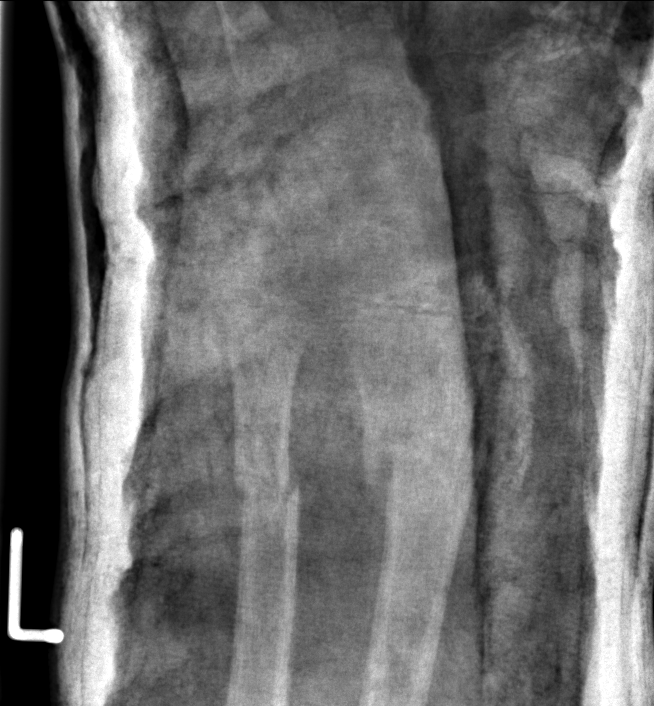 Left wrist plain film; frontal
- Pixel coordinates, top-left origin, xyxy.
- Fracture: 356 425 487 525 | 228 454 304 514.